Lateral projection | right wrist plain radiograph of the wrist.

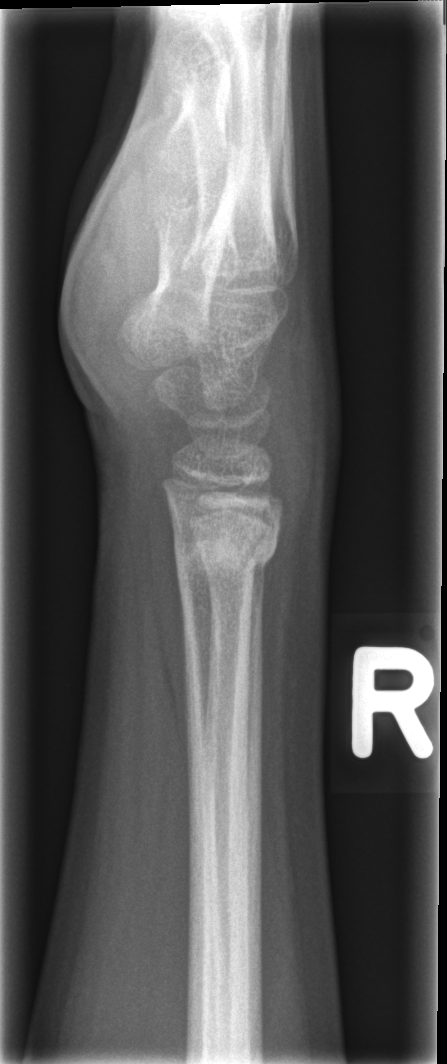
AO code: 23r-M/2.1
osteopenia: present
bone fracture: 171 531 280 585